PA; left wrist X-ray; initial study; 544 by 928 pixels:

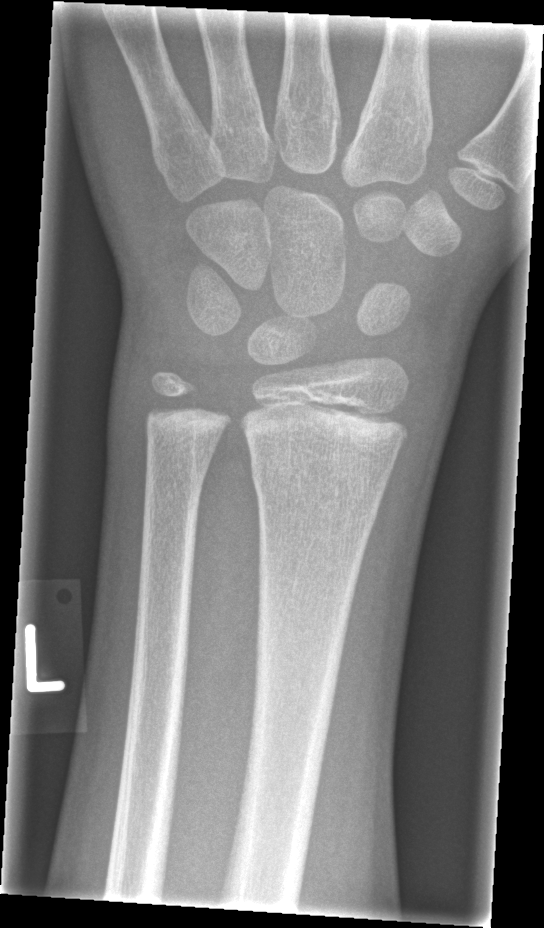

Q: Fracture present?
A: Fx — bbox(249, 451, 395, 530)